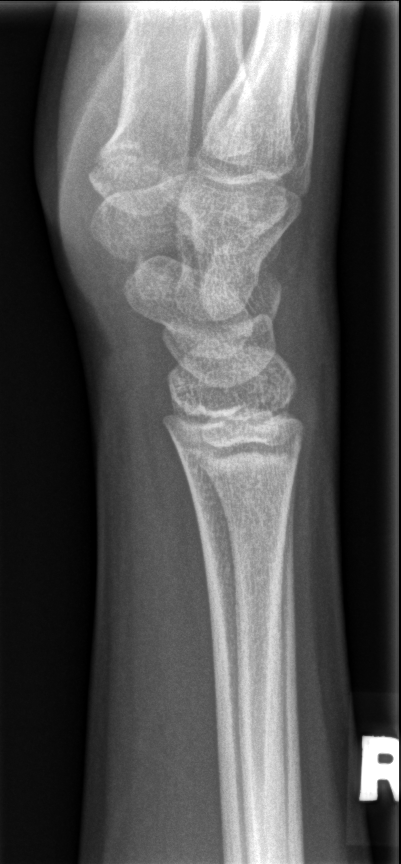

Lat view | right wrist plain film | boy, 10.1 yo:
  fracture: none labeled